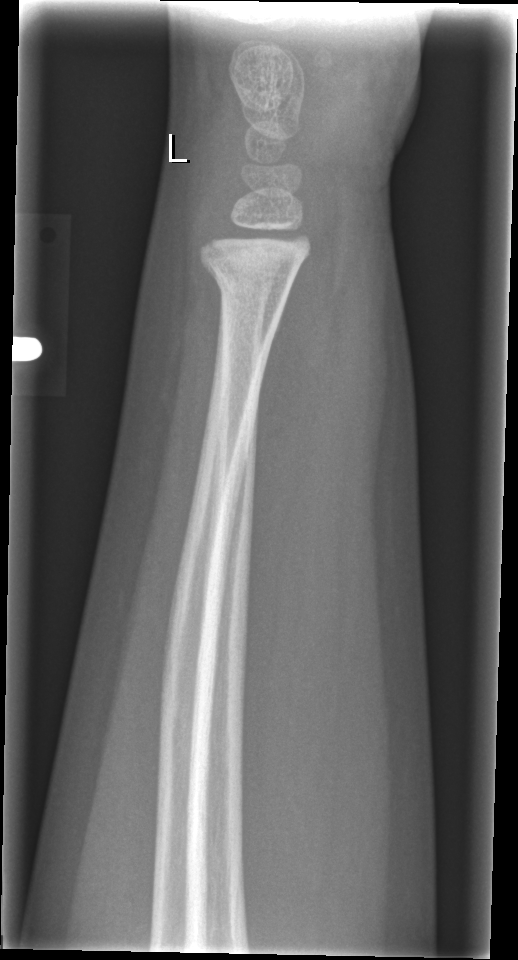 Lat view; left wrist radiograph; Siemens —
One fracture at bbox(198, 252, 301, 310).
Positive pronator fat-pad sign: bbox(252, 233, 340, 534).